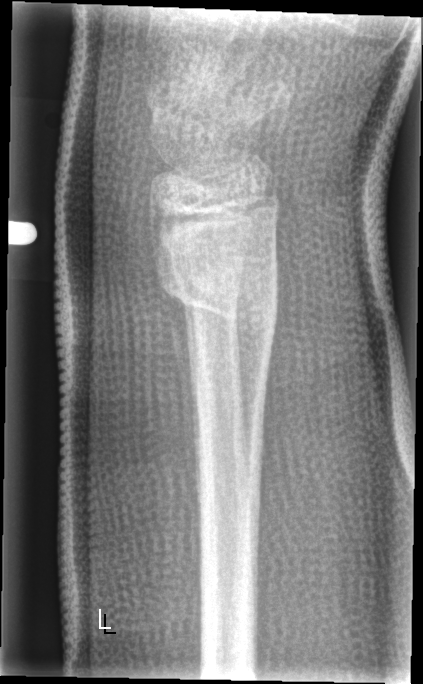
Lateral projection | left wrist plain film | pediatric patient (female, age 11.7) | cast in situ —
(bounding boxes in image-pixel xyxy)
AO/OTA = 23-M/2.1
Bone fracture = 1 @ (151, 262, 280, 348)